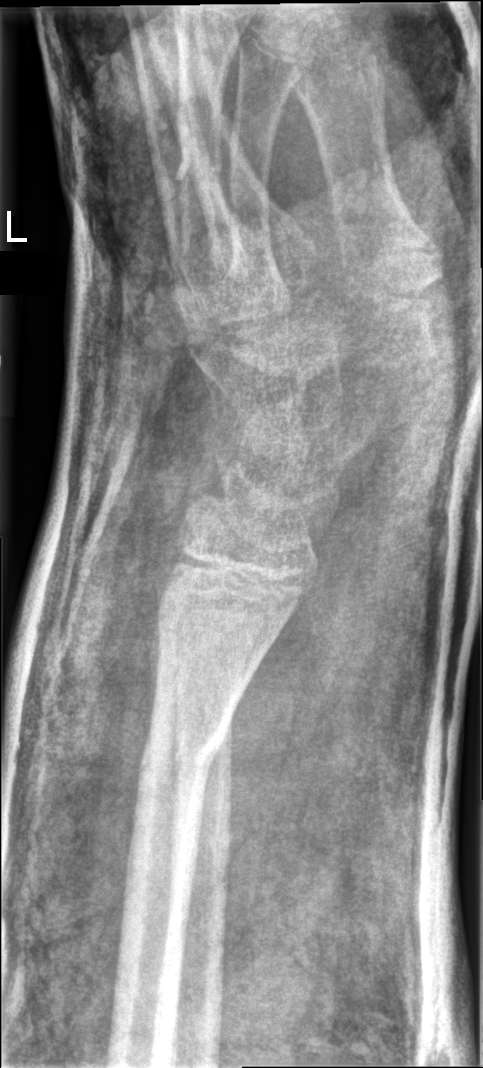 L wrist XR; lateral; follow-up; cast in situ
(pixel coordinates, top-left origin, xyxy)
Q: Locate any fractures.
A: Fx — 138 707 233 793
Q: AO code?
A: Fracture classified AO/OTA 23-M/2.1